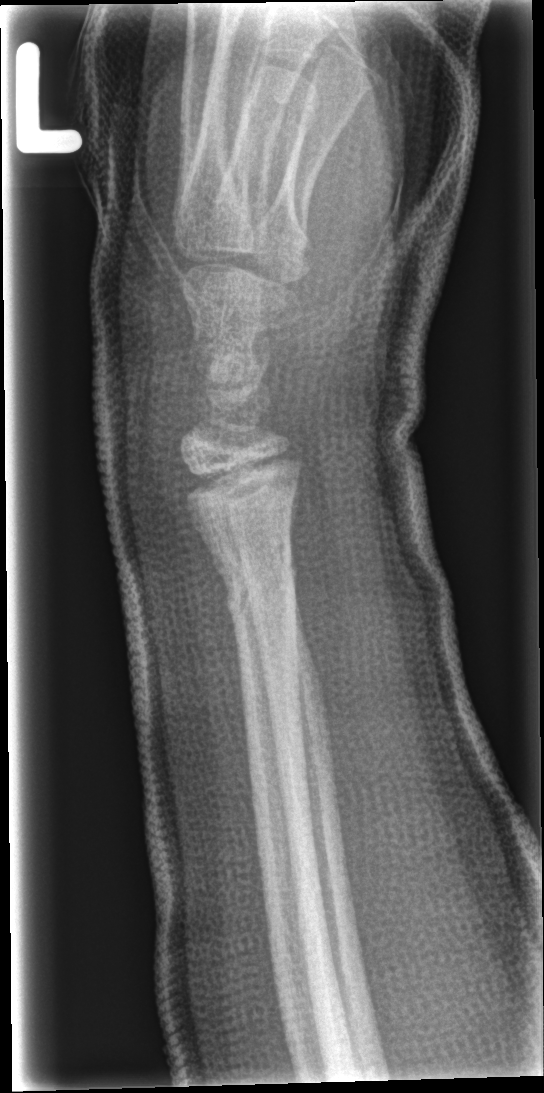
Lateral; left wrist X-ray; 9.3-year-old boy; detector: Siemens
• Fx: (left=218, top=557, right=305, bottom=627).
• Fracture classified AO/OTA 23r-M/2.1.